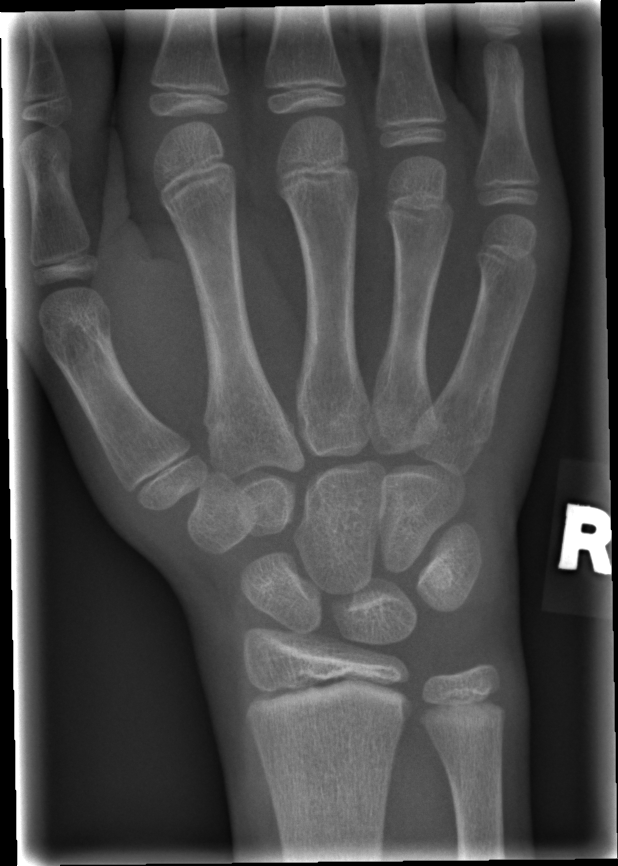
AP view; right plain radiograph of the wrist; age 9.9 y, girl; detector: Siemens
FINDINGS: No fracture annotation.